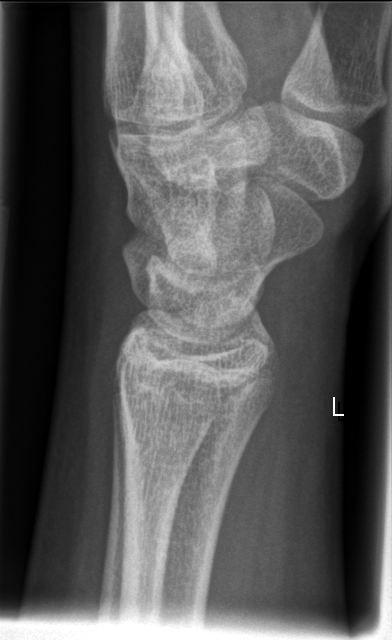
Lat view | L wrist XR | female, 14.5 yo
Fracture: none labeled